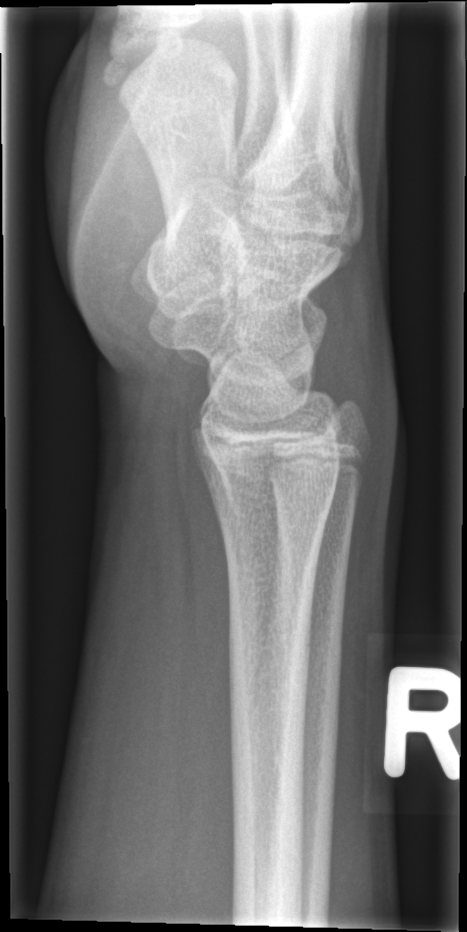 Right wrist XR; lat projection; 15.8y M; acquired on Siemens.
bone fracture: none labeled